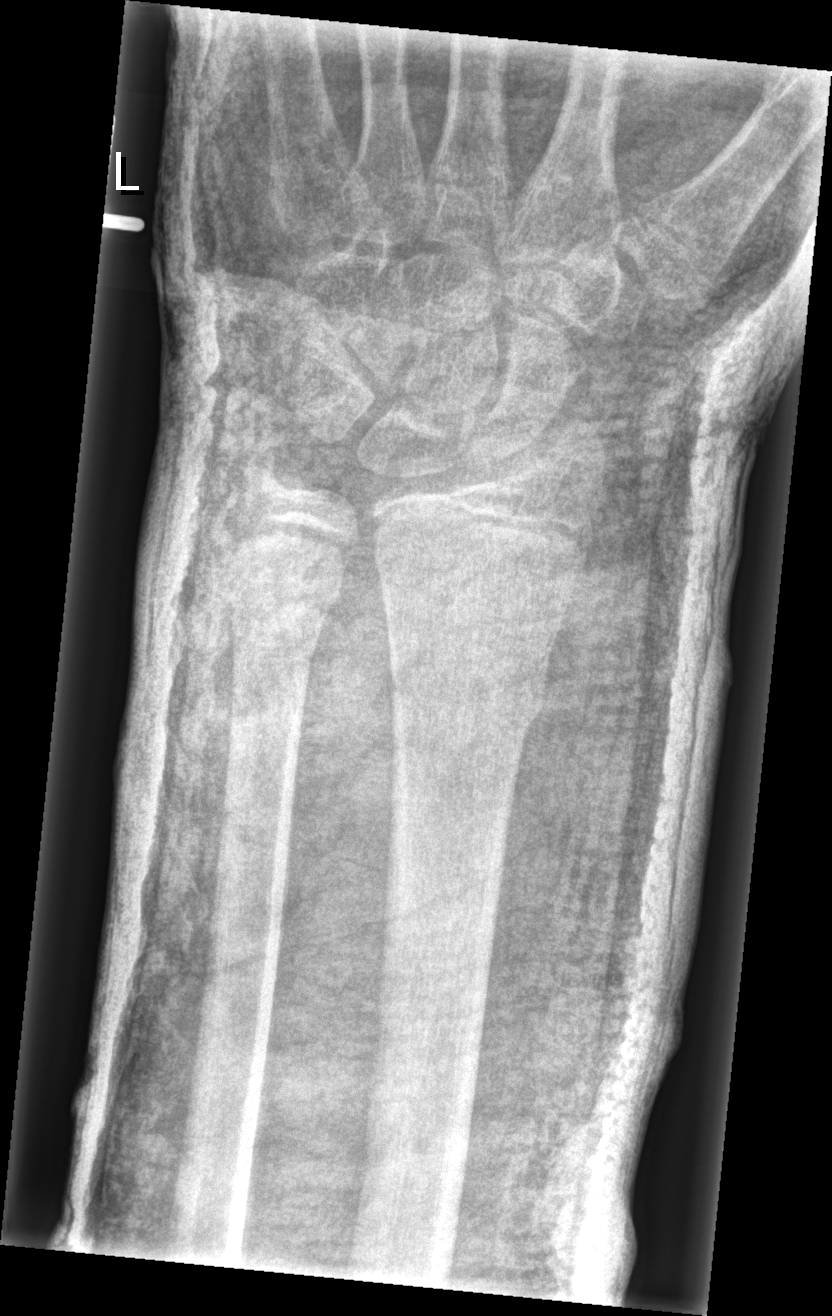 Left wrist plain film · AP projection · cast present
AO code 23-M/2.1.
Fx: (left=384, top=631, right=553, bottom=740).